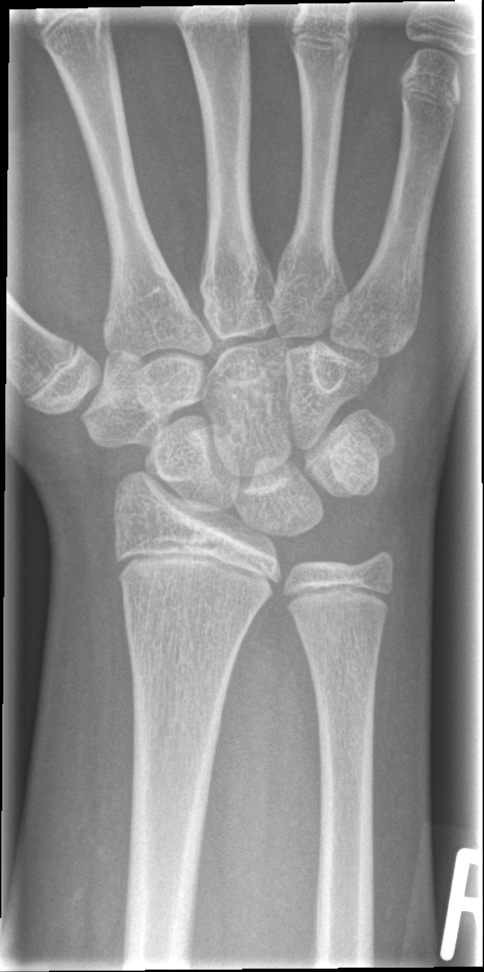

AP; Rt wrist plain film; age 13 y, female —
{
  "fracture": "none labeled"
}